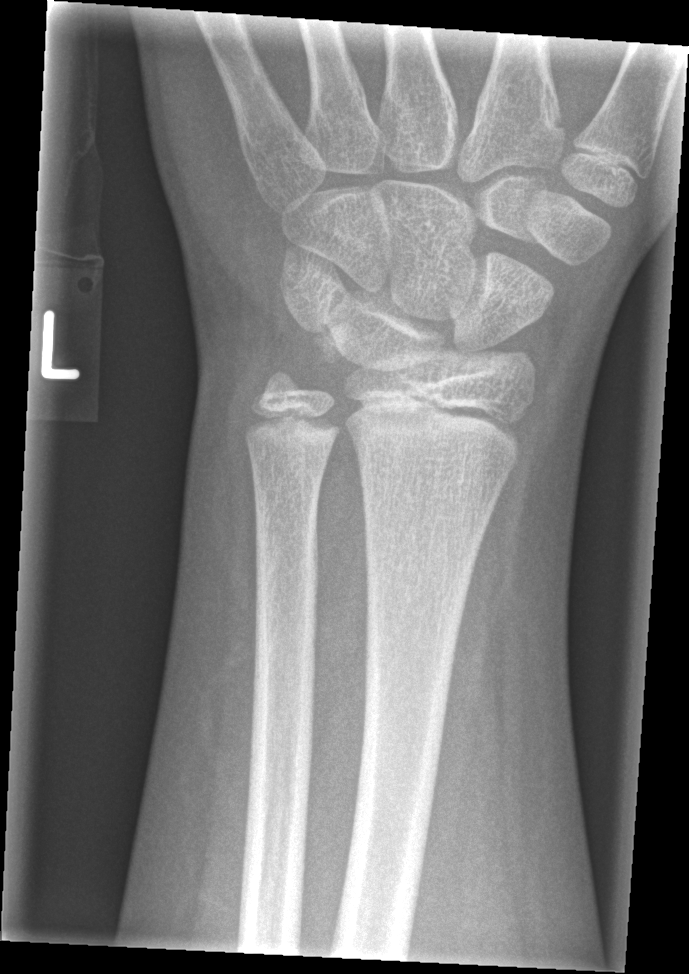
Left wrist XR · AP projection · presentation radiograph.
FINDINGS: Fx: none.